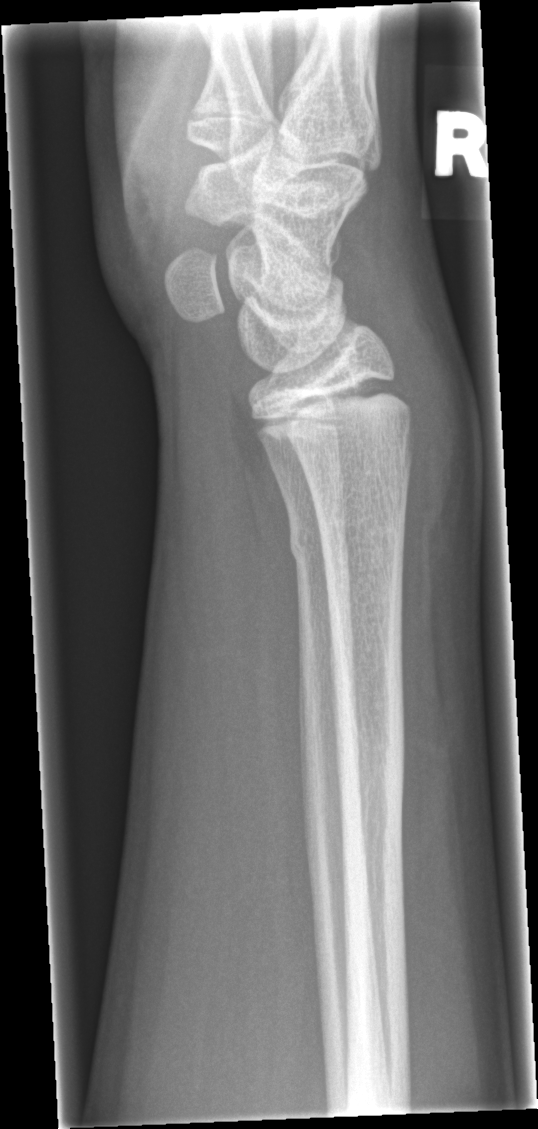

R pediatric wrist radiograph, lat projection, 13.3y F, image size 538x1129
{"_coords": "bounding boxes in image-pixel xyxy", "softtissue": "bbox(372, 274, 484, 548)", "fracture": "bbox(260, 411, 415, 486) bbox(285, 515, 354, 576)"}